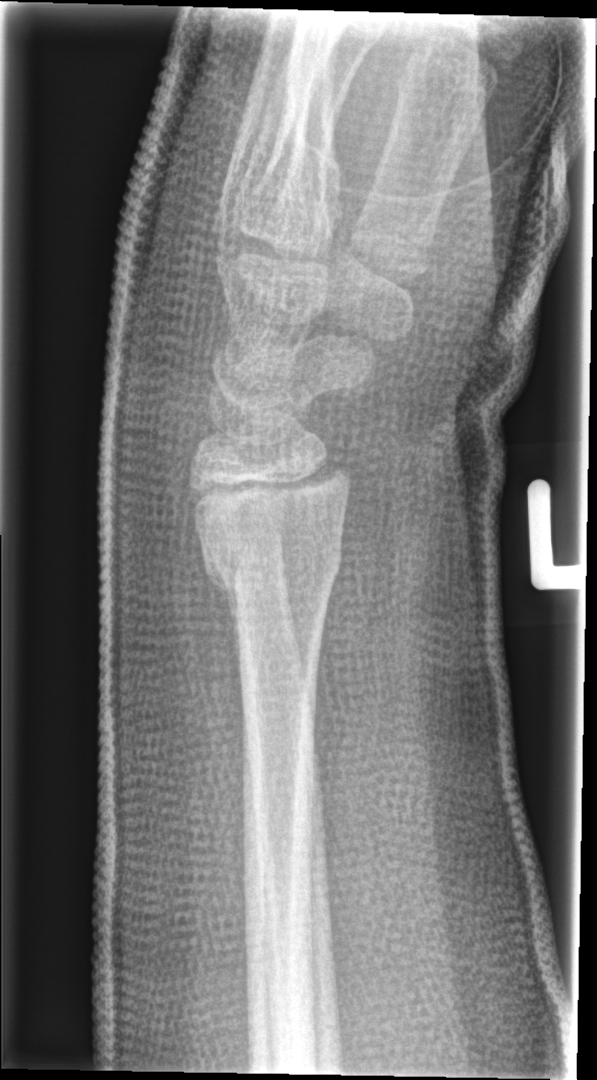
Lateral projection · L pediatric wrist radiograph · in cast · detector: Siemens
(pixel coordinates, top-left origin, xyxy)
Q: Is there a fracture?
A: Fracture — 196,506,346,613